Lat view | L wrist X-ray | age 10.9 y, boy | Siemens —
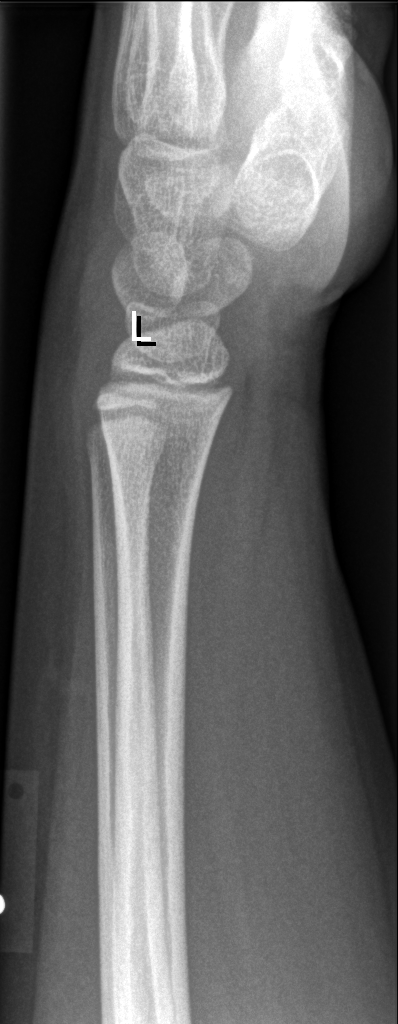

- Fx: none.